Frontal projection; right wrist X-ray; 17.3-year-old boy; presentation radiograph; image size 832x1184 — 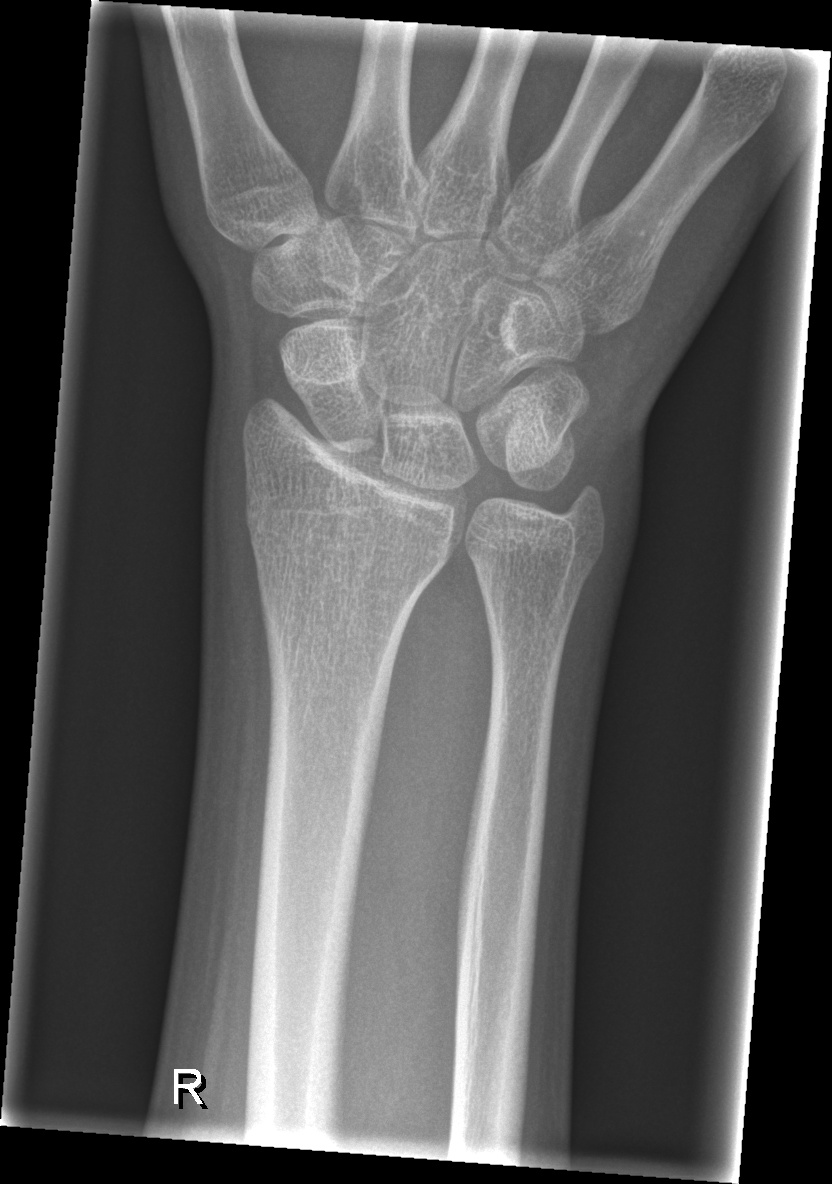 bone fracture = none labeled